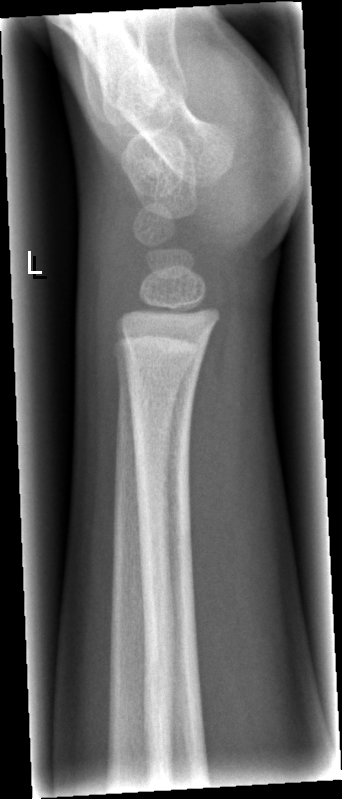 Lateral, left wrist pediatric wrist radiograph, pediatric patient (male, age 4.8), detector: Siemens, image size 342x799:
Findings: Fracture: none labeled.